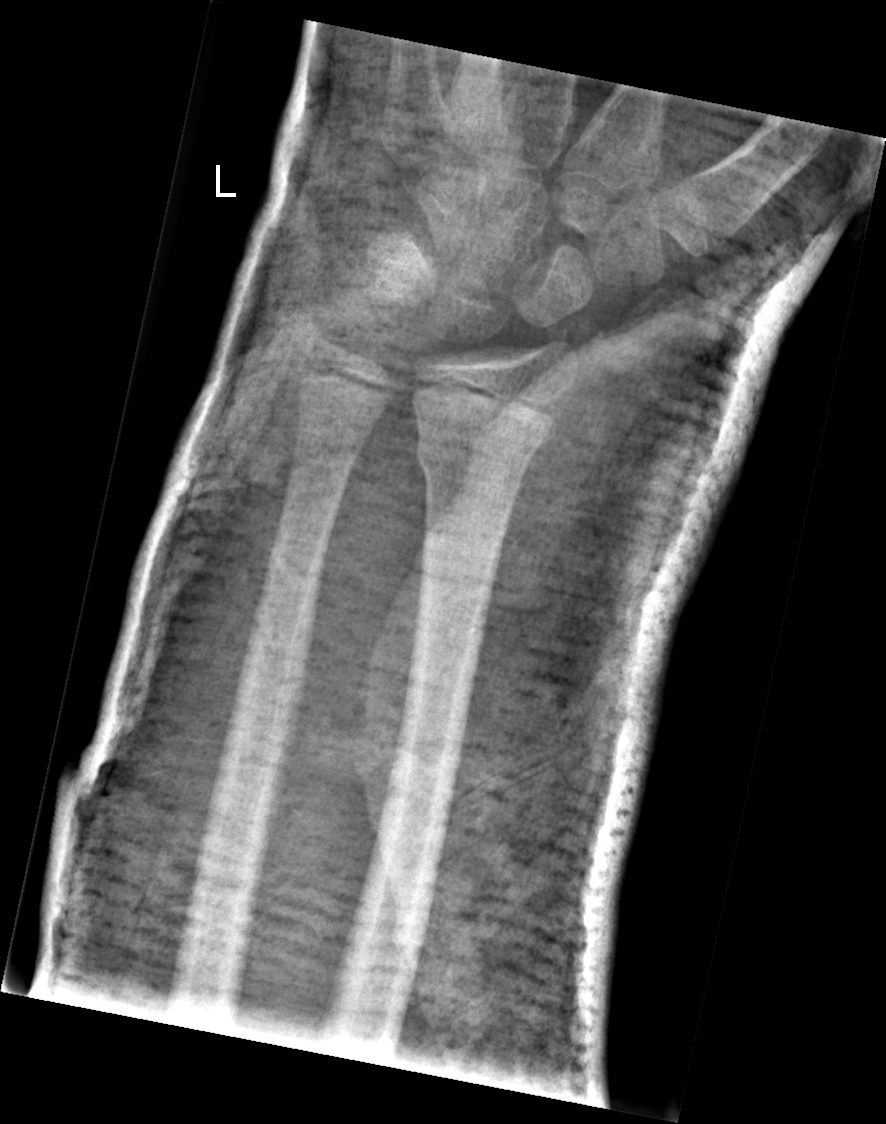 Posteroanterior view, Lt pediatric wrist radiograph
bone fracture = (406, 427, 540, 492)
AO/OTA = 23r-M/2.1